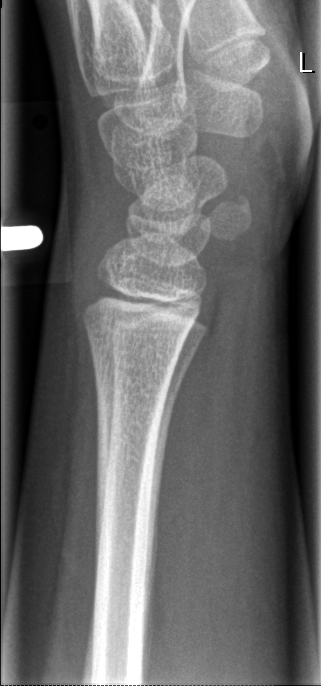
Lat projection · Lt wrist radiograph · acquired on Siemens
Fx: none labeled